Lt wrist X-ray | AP view | index exam | acquired on Siemens | image 112.2 mm wide. 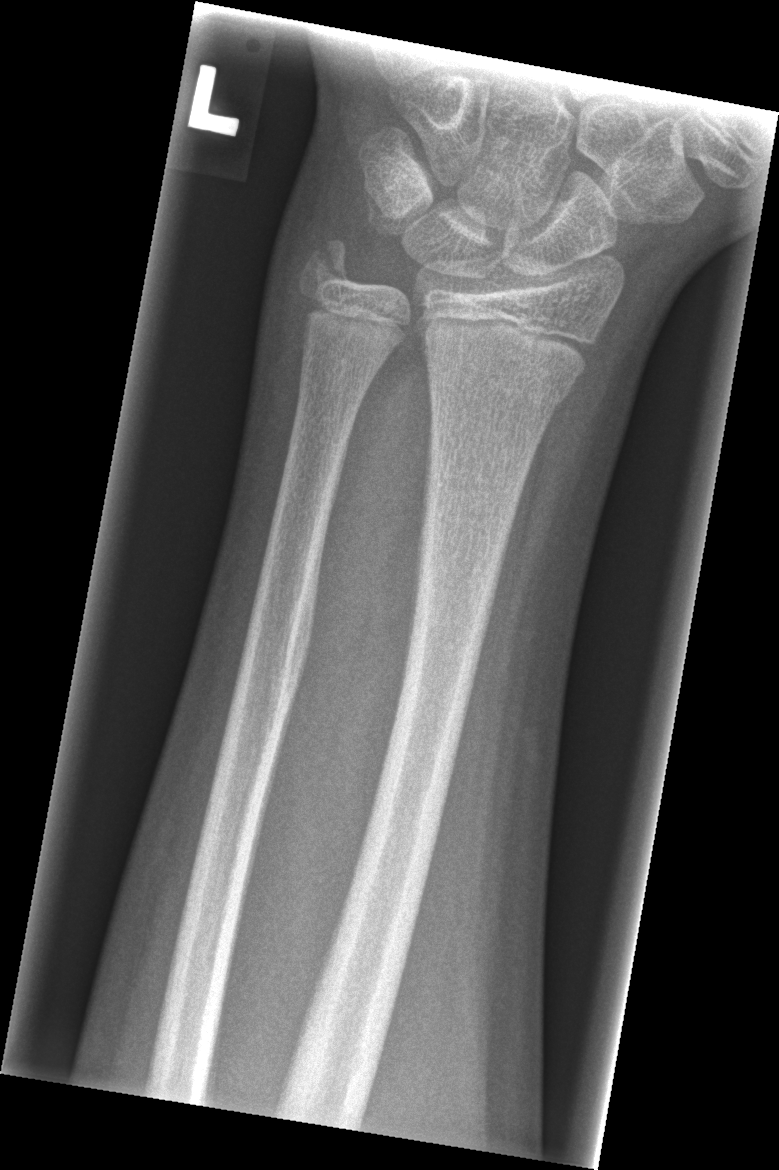
(pixel coordinates, top-left origin, xyxy)
Fracture: 2 @ <419,331>-<577,419>, <295,232>-<363,300>
AO/OTA: 23r-M/2.1; 23u-E/7